Rt wrist X-ray; age 13.3 y, boy; image 72.3 mm wide — 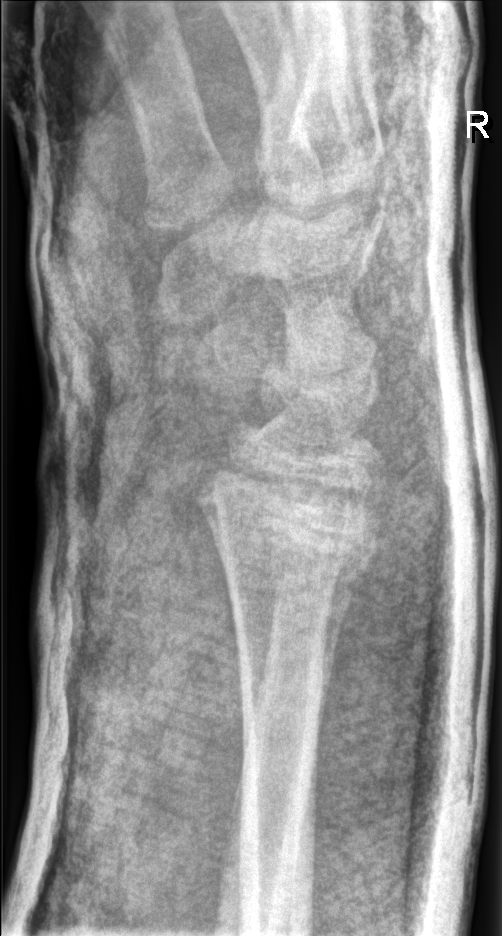
Fx: (193, 449, 389, 594)